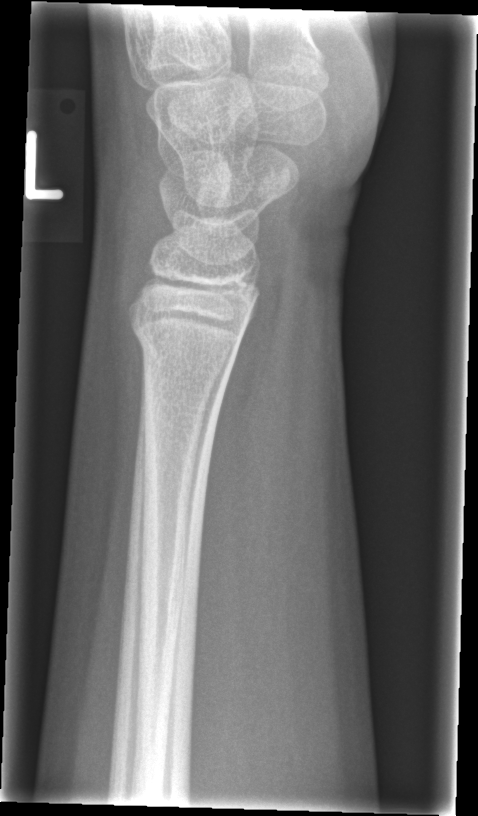

Lateral | Lt wrist plain film | 10.2y F.
  fracture: <125,307>-<248,372>
  ao: 23r-M/2.1